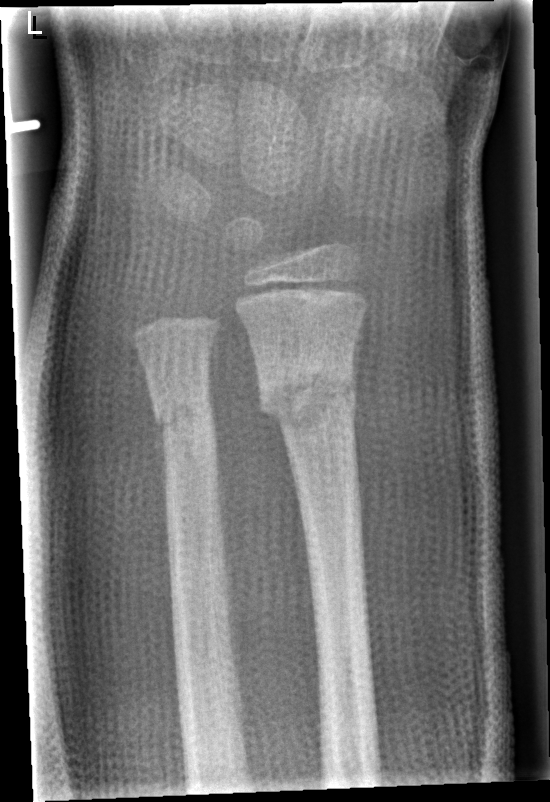
Left pediatric wrist radiograph; frontal; pediatric patient (boy, age 6.5); subsequent exam.
(boxes as x1,y1,x2,y2 (top-left / bottom-right, pixel units))
Fracture = 2 @ <253,360>-<360,429>; <150,389>-<220,443>